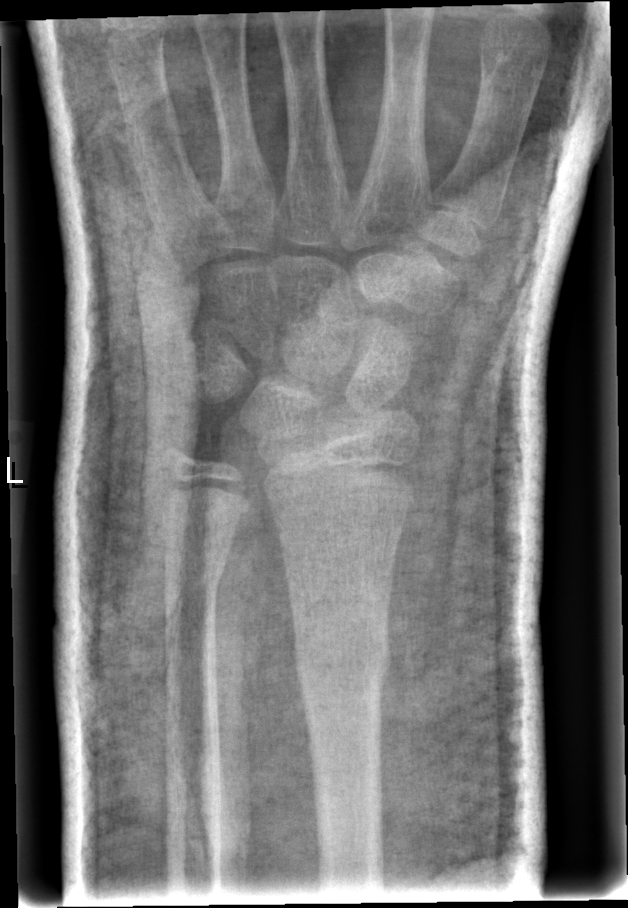
Lt wrist X-ray; posteroanterior view; 8.6-year-old girl; Siemens.
Pixel coordinates, top-left origin, xyxy.
Two bone fractures at 291 626 394 714 | 158 554 230 611.
AO/OTA classification: 23-M/2.1.